Lat; right wrist plain film; pediatric patient (female, age 10.1); initial study.
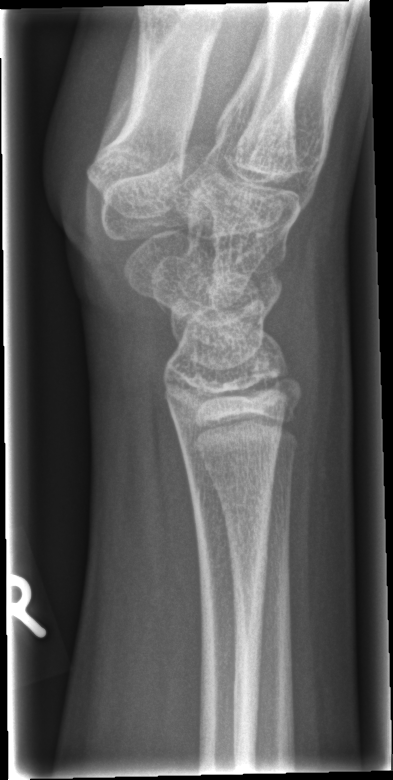
No fracture labeled.